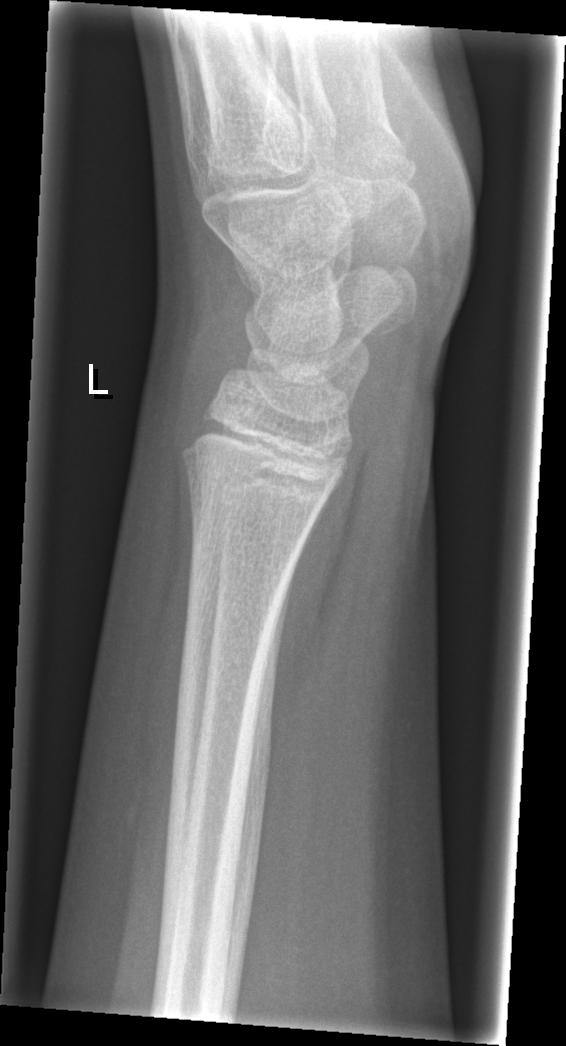
Lat; left wrist radiograph; 11.4y M
fracture = none labeled